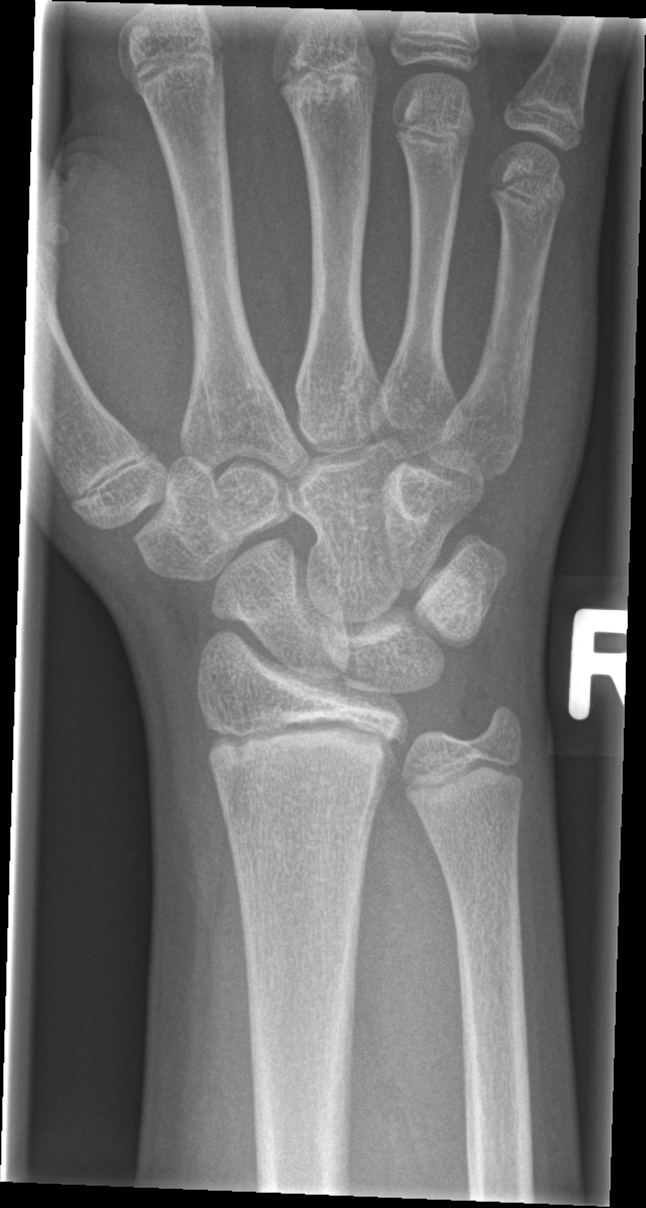
Frontal projection · right wrist plain film · findings marked uncertain by the reading radiologist:
* Fx: present but not clearly seen in this view.